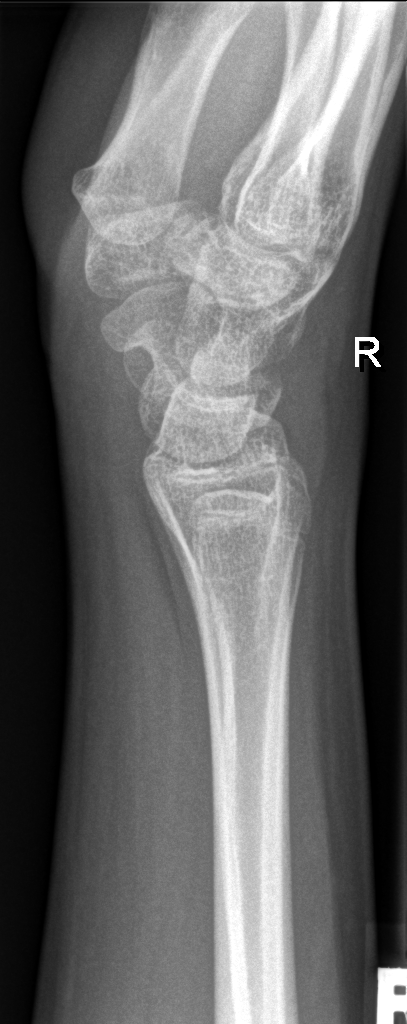
Lat view | Rt pediatric wrist radiograph | pediatric patient (female, age 13.9):
- No fracture bounding box.